Frontal projection · left pediatric wrist radiograph · image width 109.2 mm

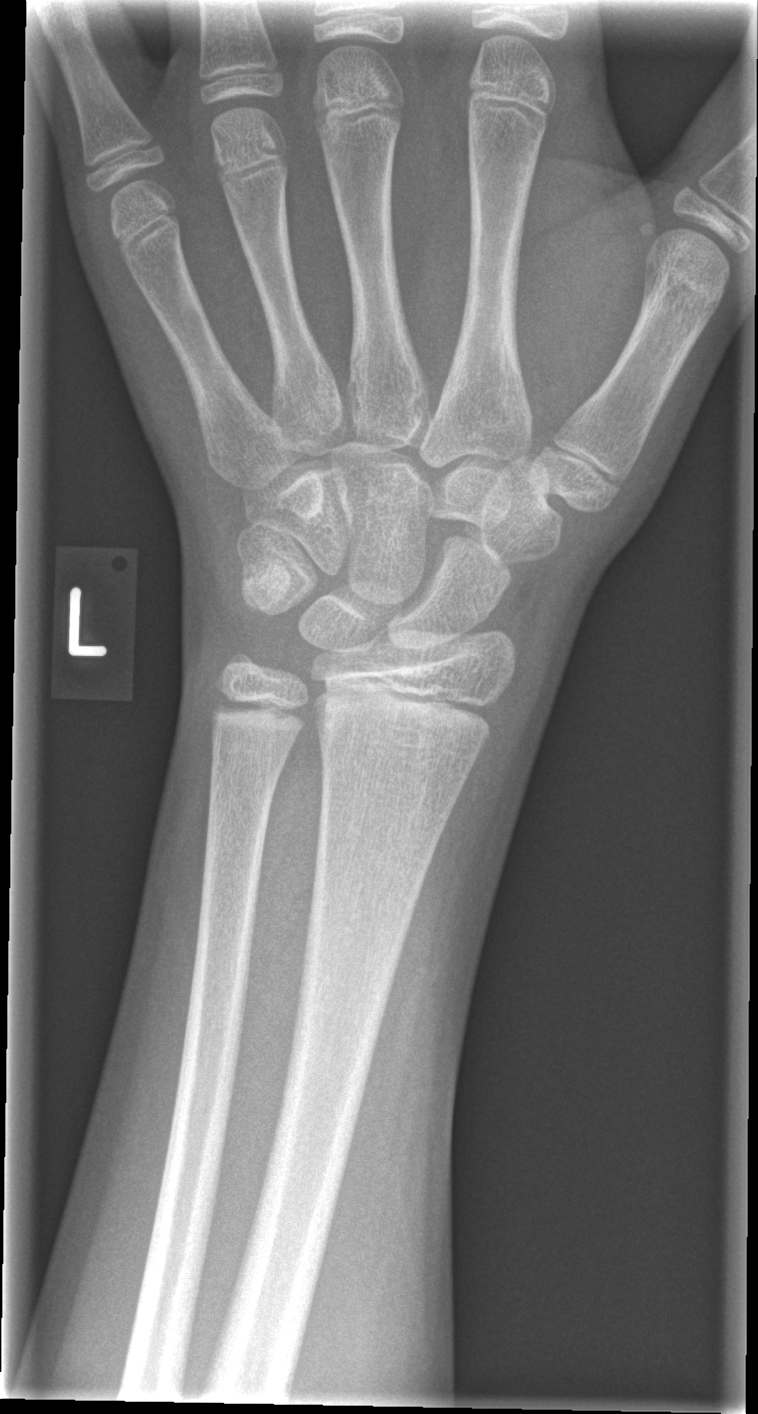

No fracture labeled.